Lt wrist XR · PA/AP view · index exam

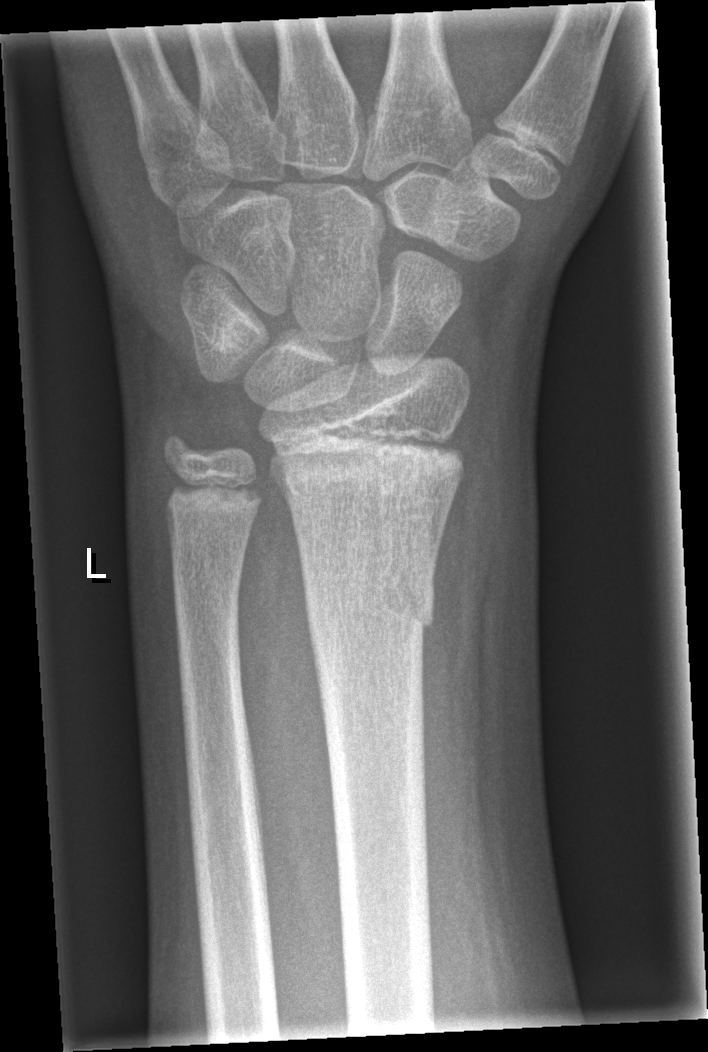 (coordinates are [x1, y1, x2, y2] in image pixels)
Fx = 1 @ <297,554>-<438,644>